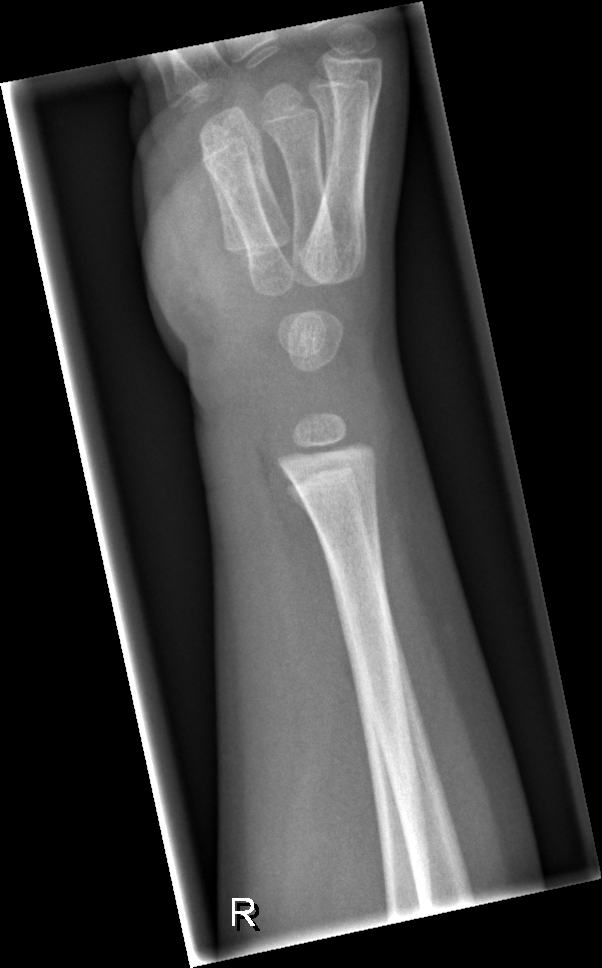

Lateral projection; right pediatric wrist radiograph —
FINDINGS — No fracture bounding box.